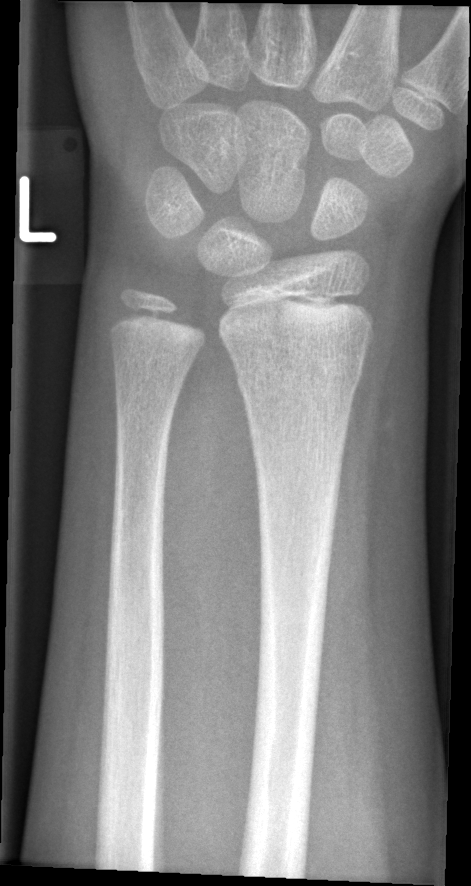 AP; left wrist pediatric wrist radiograph.
* Fx identified at <231,347>-<368,406>.